Lateral projection · Rt wrist radiograph:
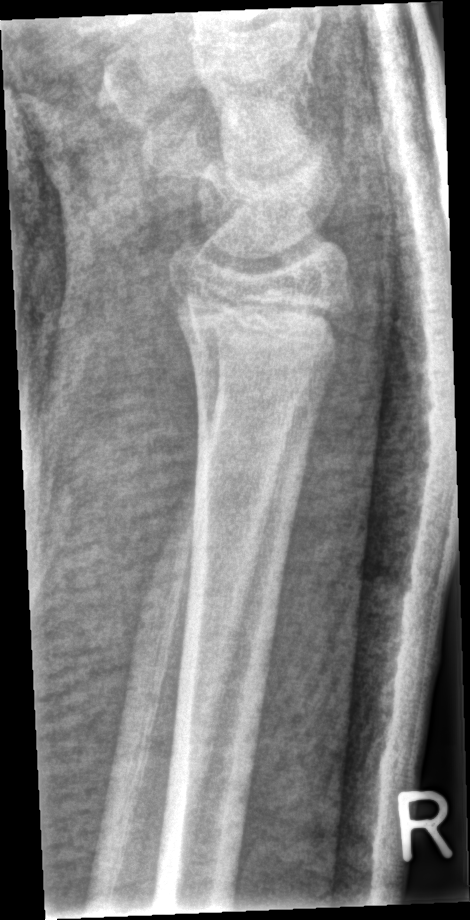

Bounding boxes in image-pixel xyxy.
Fracture classified AO/OTA 23r-E/2.1; 23u-E/7.
One bone fracture at (172, 272, 353, 355).